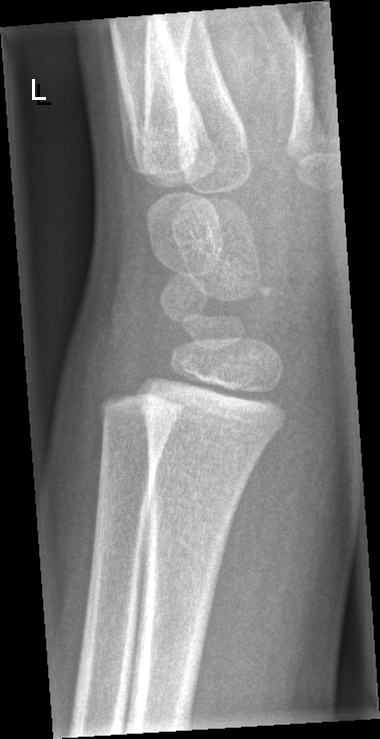

Lateral view | L wrist XR | detector: Siemens | 380x739.
No Fx annotated.